L pediatric wrist radiograph; frontal view:

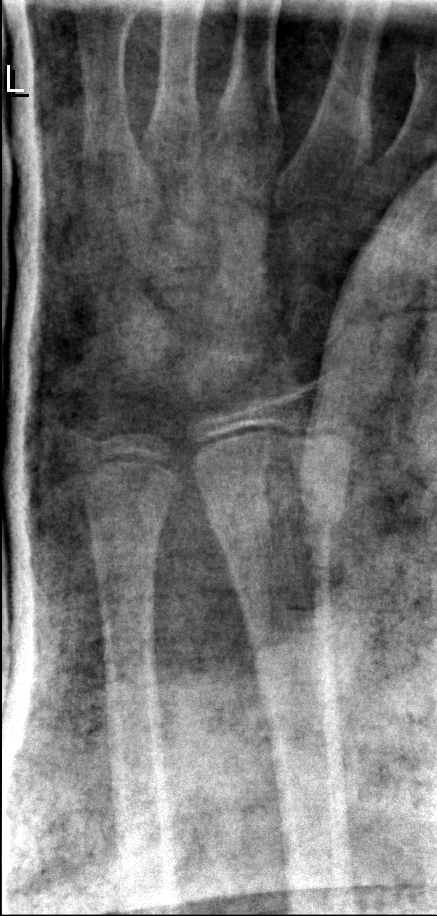
Bounding boxes in image-pixel xyxy. AO code 23r-M/3.1; 23u-M/2.1. Fx: [201, 472, 351, 542].